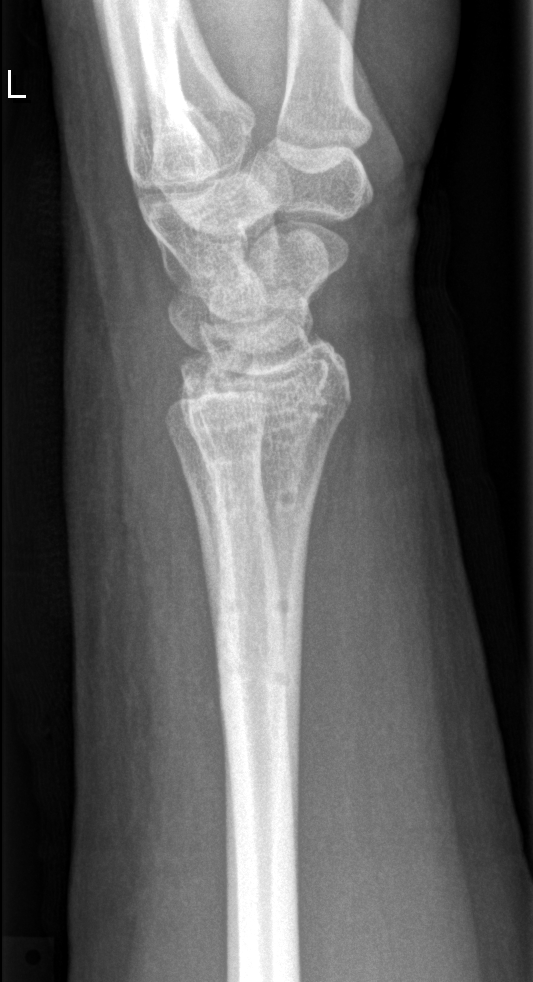

Lt plain radiograph of the wrist · lat projection · subsequent exam —
Coordinates are [x1, y1, x2, y2] in image pixels. Soft-tissue finding identified at bbox(57, 294, 211, 848). Fx: none. Bone variant: bbox(161, 362, 334, 517); bbox(211, 582, 306, 626); bbox(213, 651, 300, 690).